Posteroanterior view; left wrist radiograph; pediatric patient (boy, age 10.5).
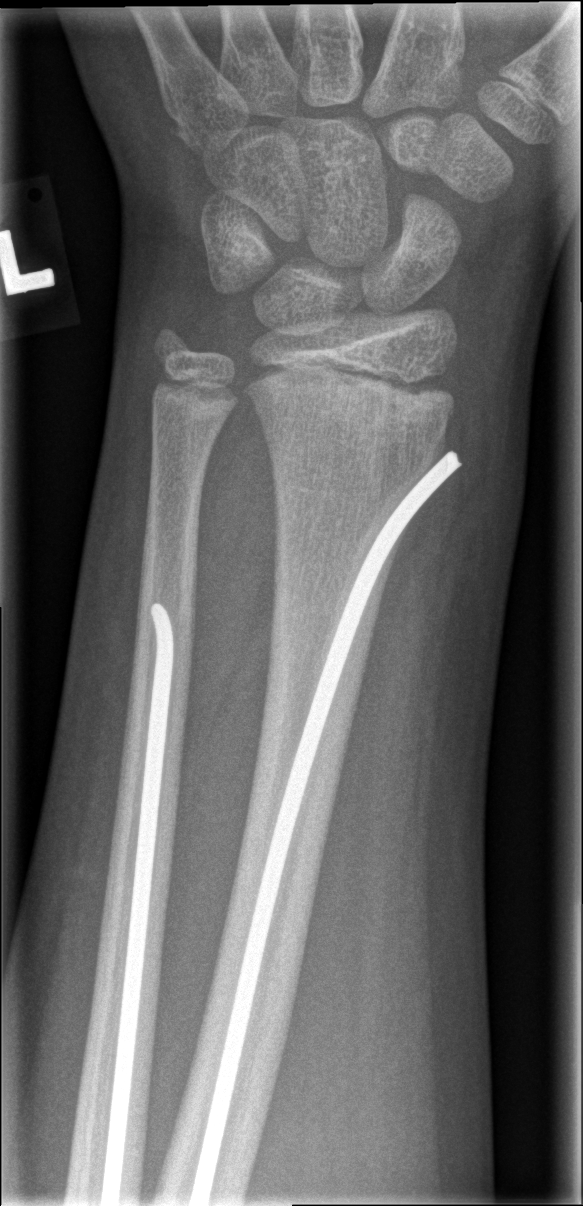
- Two metallic implants at (188, 452, 462, 1204); (102, 604, 178, 1202).
- Fracture present, but no bounding box because it is not clearly seen in this view.